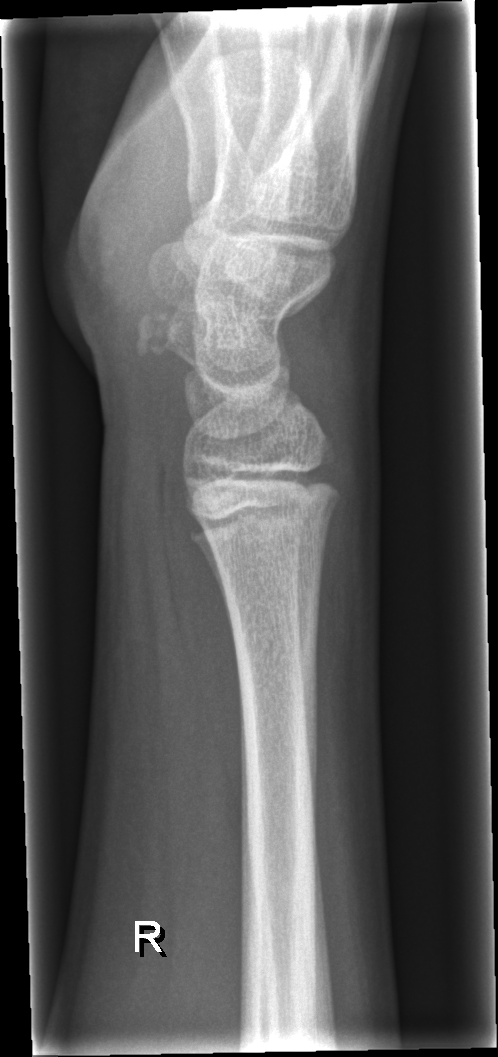
Right wrist X-ray | lateral | pediatric patient (male, age 14.2) | diagnosis uncertain | detector: Siemens
Q: Fracture present?
A: Fracture present, but no bounding box because it is not clearly seen in this view
Q: What is the AO/OTA classification?
A: AO/OTA classification: 23r-M/2.1